Lat; left wrist X-ray; initial study; 486 by 982 pixels:
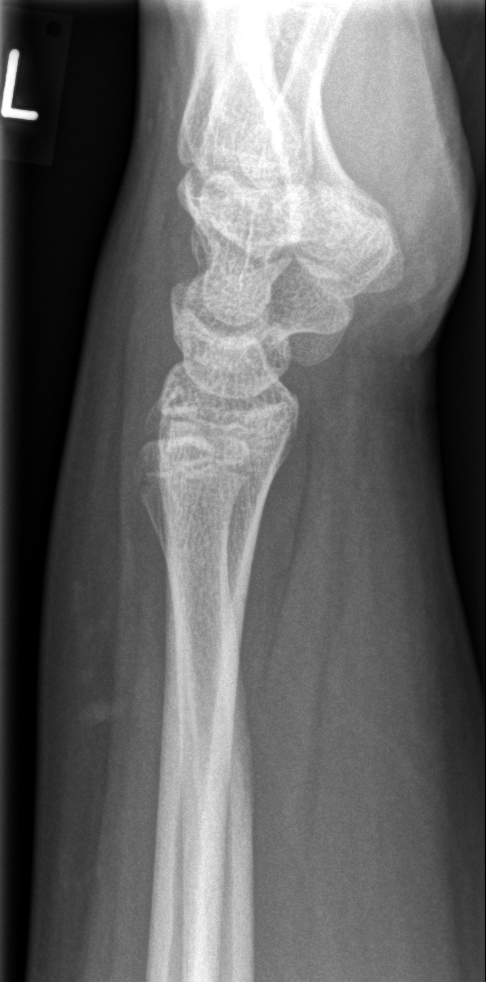
  fracture: none labeled